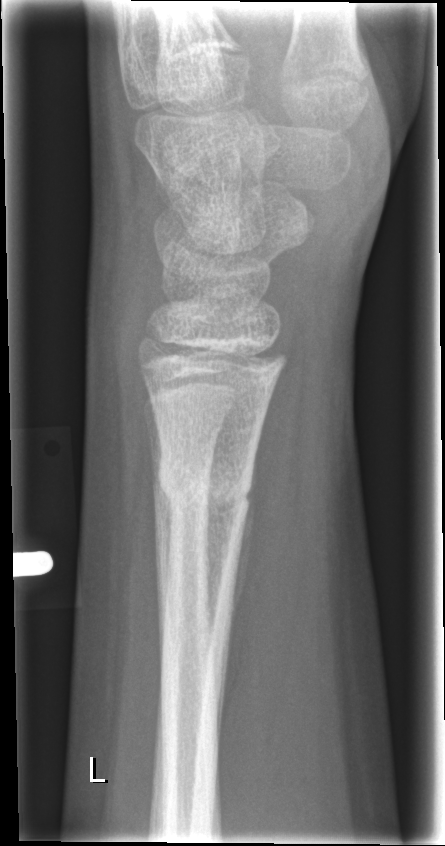 L wrist radiograph, lat projection, pediatric patient (boy, age 10.4).
• Boxes as x1,y1,x2,y2 (top-left / bottom-right, pixel units).
• Fx — (141, 447, 263, 546).
• Fracture classified AO/OTA 23r-M/3.1.
• Reduced bone mineral density.
• Periosteal thickening identified at (223, 455, 255, 666).